Right wrist radiograph · PA/AP projection · image 86.4 mm wide.

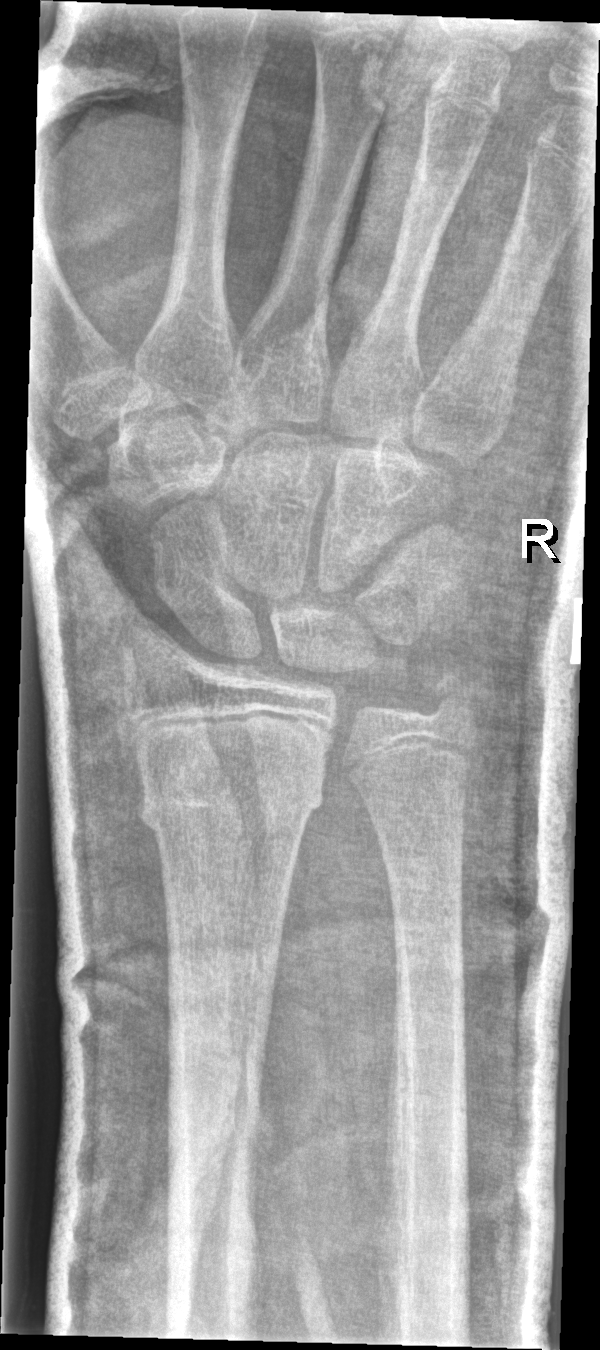
Two bone fractures at <131,757>-<329,846> <421,665>-<487,731>. AO code 23r-M/3.1; 23u-E/7.